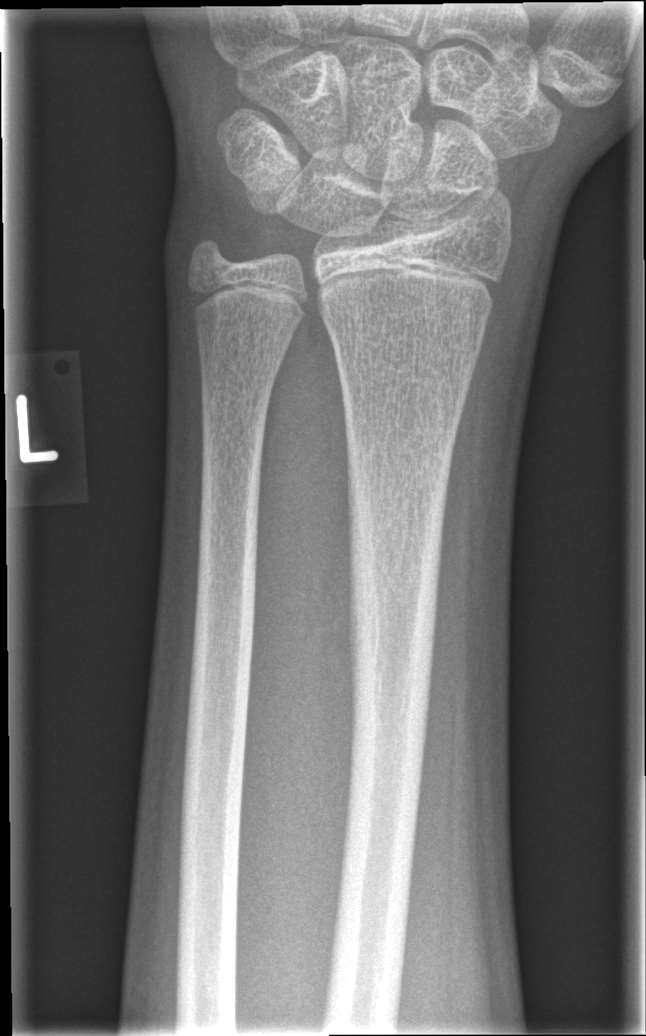

L wrist plain film, posteroanterior view, presentation radiograph, image 93.0 mm wide:
No fracture bounding box.